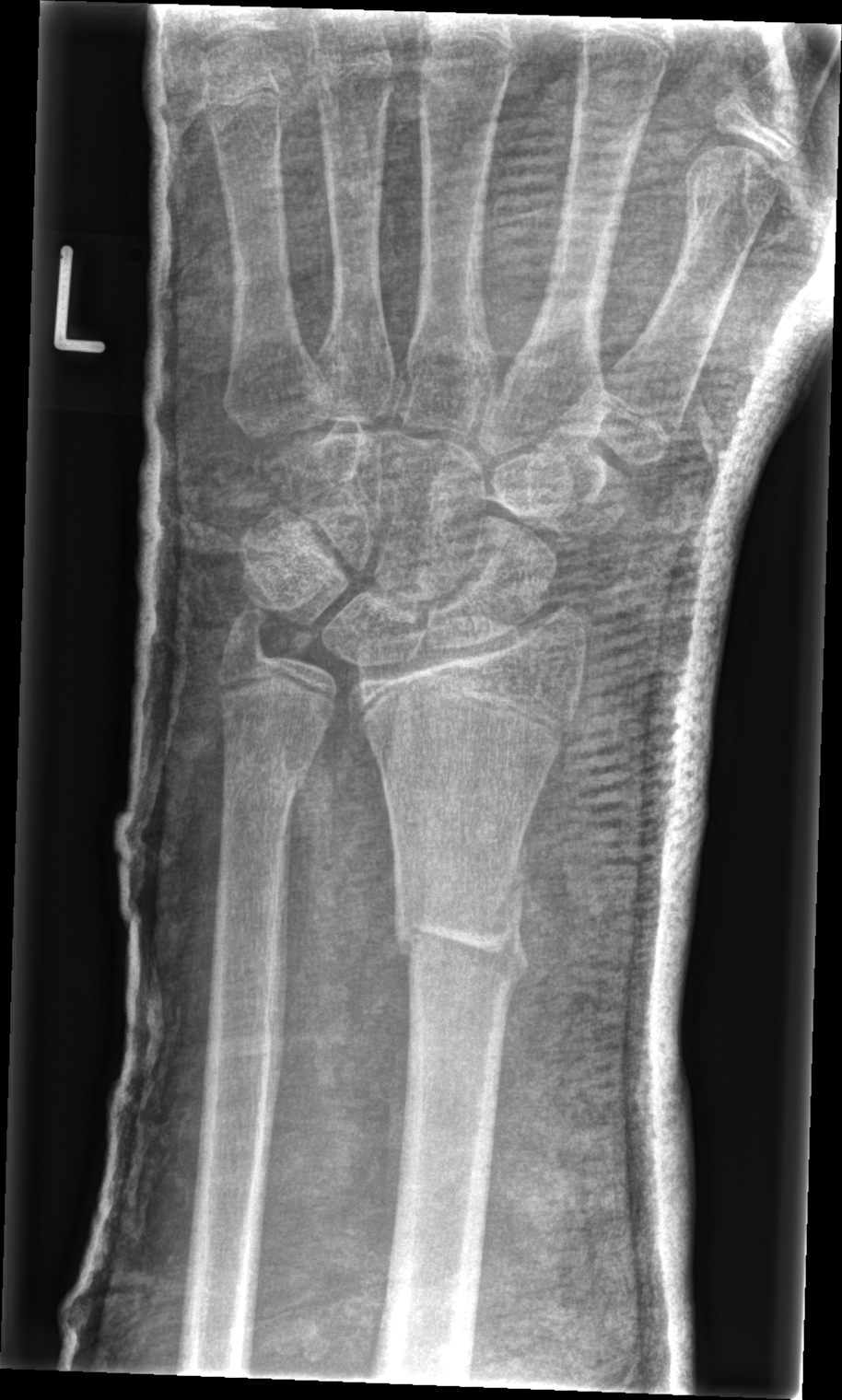 Lt plain radiograph of the wrist, AP projection, cast in situ.
Fx: bbox(389, 878, 529, 995), bbox(220, 729, 313, 818). AO code 23r-M/3.1; 23u-M/2.1.